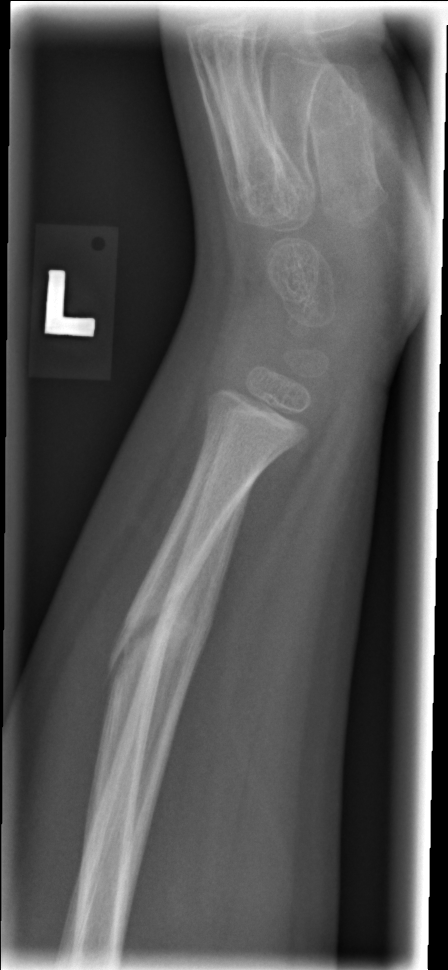

Lat, L wrist plain film, 64.5 mm image width, image size 448x970
- One fracture at (left=101, top=601, right=189, bottom=695).
- AO/OTA classification: 22-D/4.1.